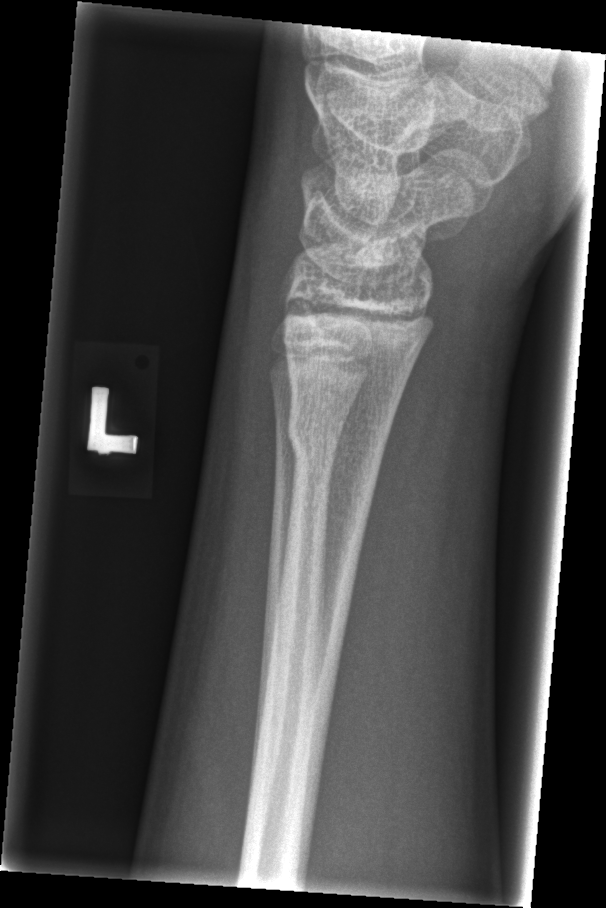

L pediatric wrist radiograph | lat projection | male, 13.6 yo:
Boxes as x1,y1,x2,y2 (top-left / bottom-right, pixel units). Bone fracture: [x1=284, y1=399, x2=394, y2=471]. AO code 23r-M/2.1.